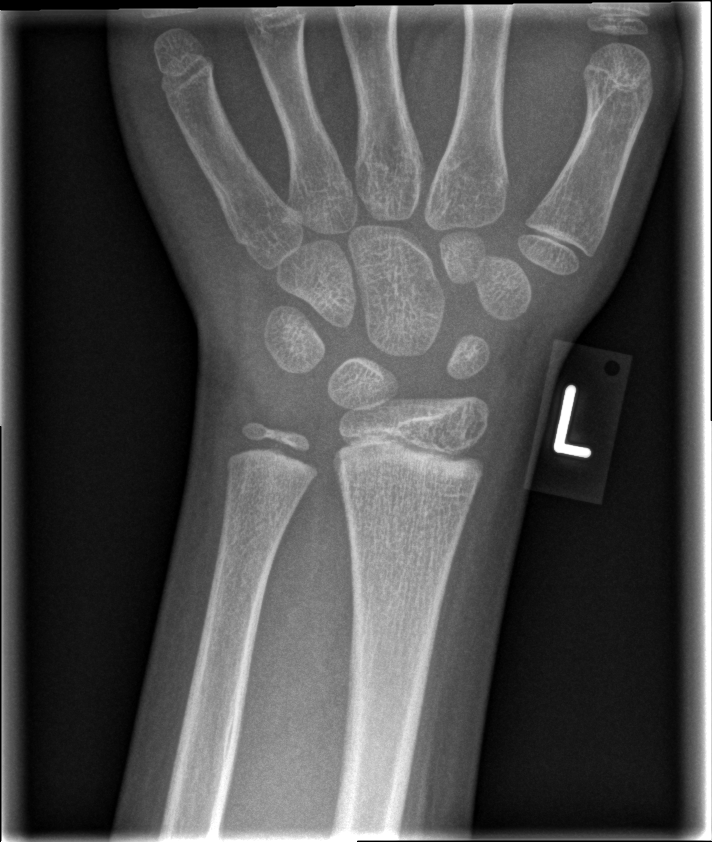 Left wrist X-ray | posteroanterior view | male, 9.6 yo —
* No fracture labeled.